Rt wrist XR | PA/AP projection | 13.2y M | imaged through cast | Siemens —

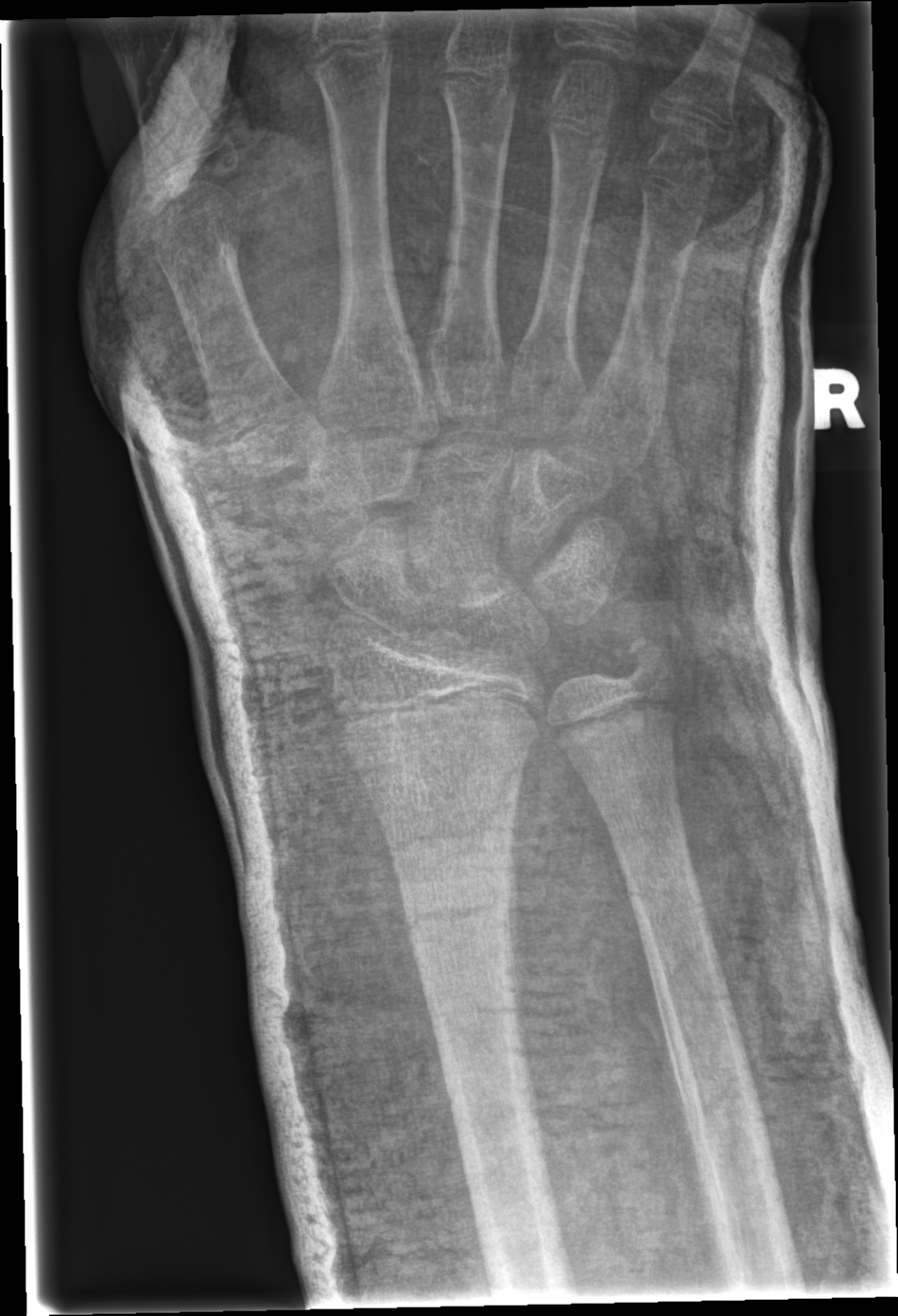 Two bone fractures at bbox(394, 876, 525, 952) bbox(612, 627, 682, 693).